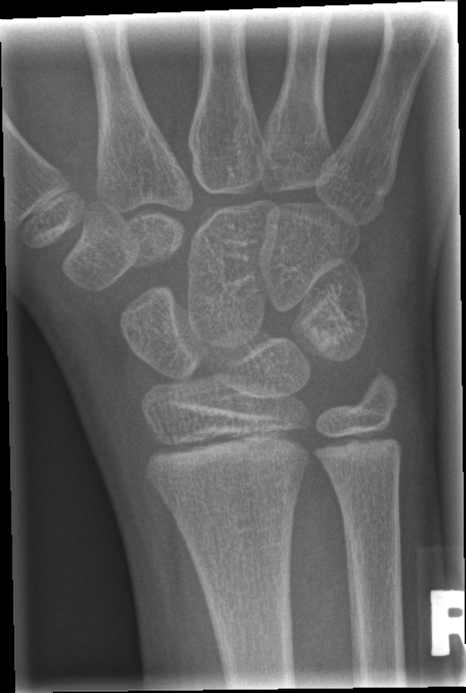 PA/AP view; right wrist pediatric wrist radiograph; 9.4-year-old boy
Fx = none labeled